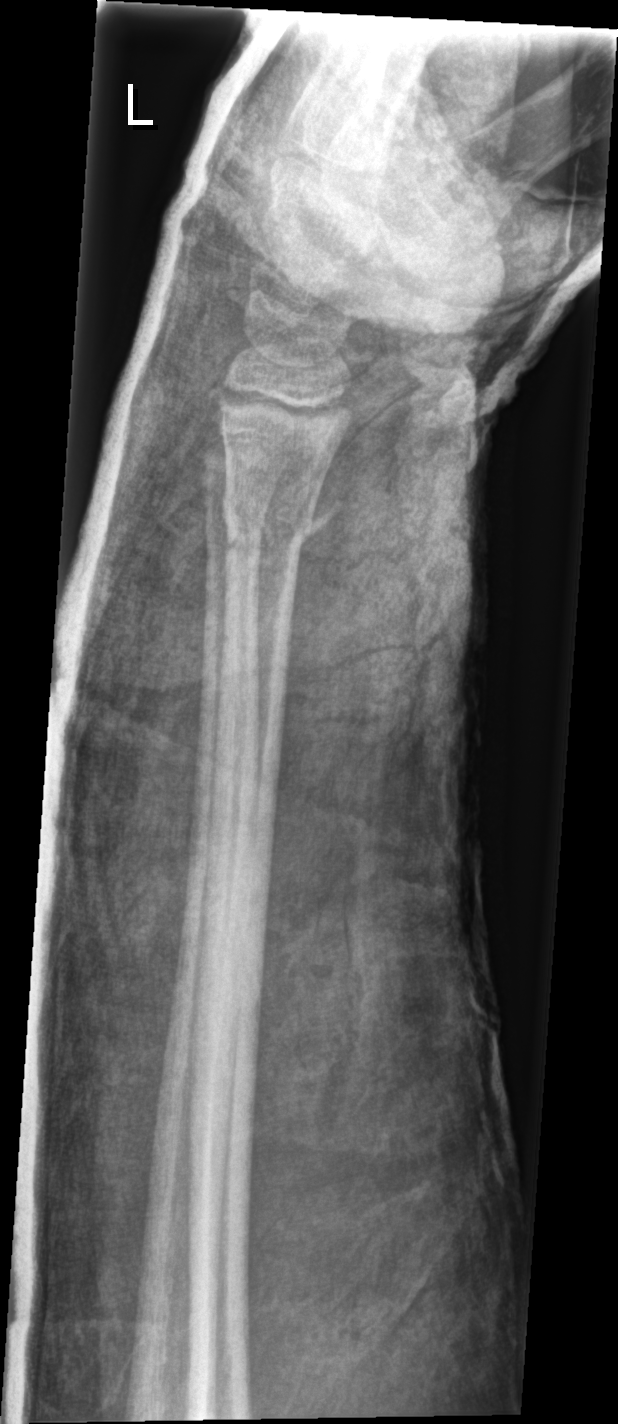 Left wrist X-ray | lateral | cast present
• Fx — <222,484>-<348,560>.
• AO/OTA classification: 23r-M/3.1; 23u-E/2.1.